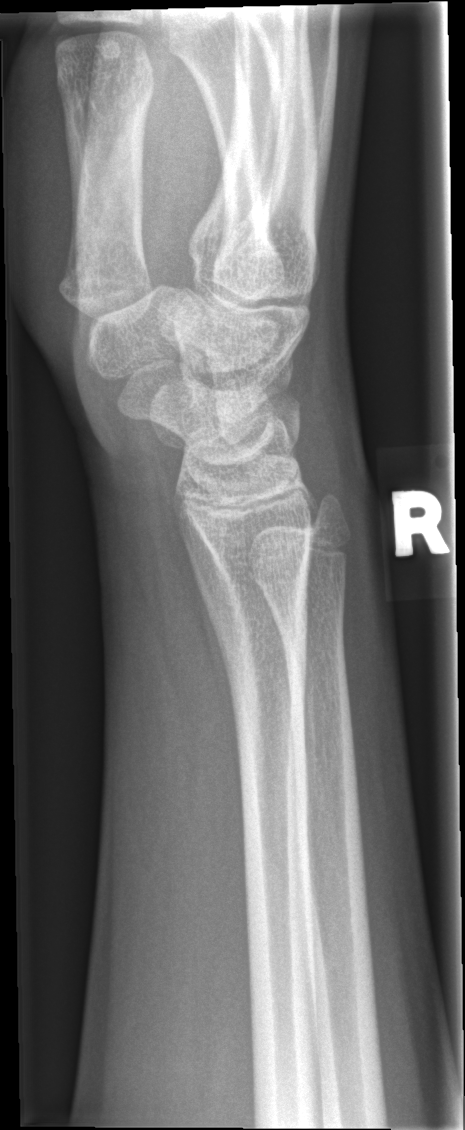
R plain radiograph of the wrist, lat, age 13.2 y, female, index exam, detector: Siemens.
Bone fracture = none labeled